Lateral · right wrist radiograph: 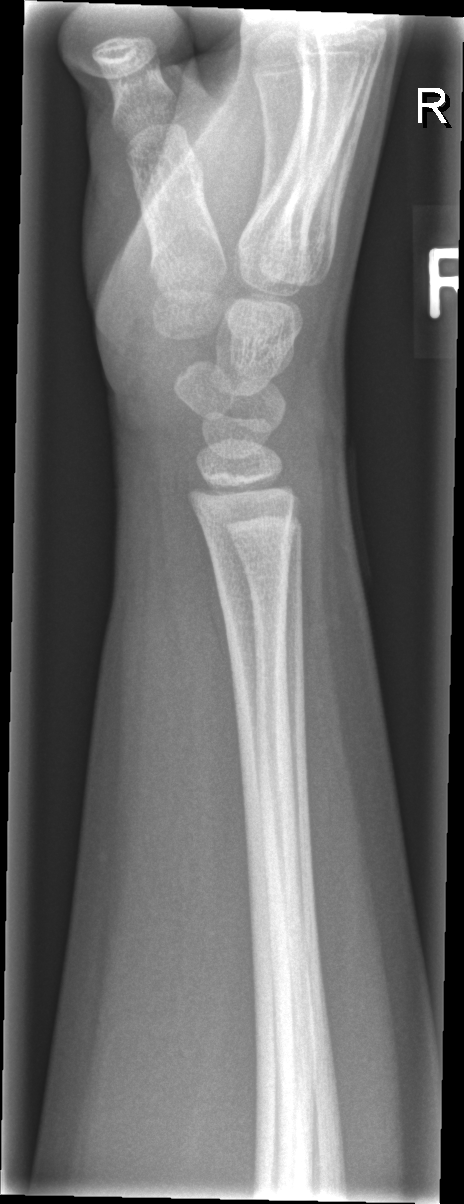

Fx: none.